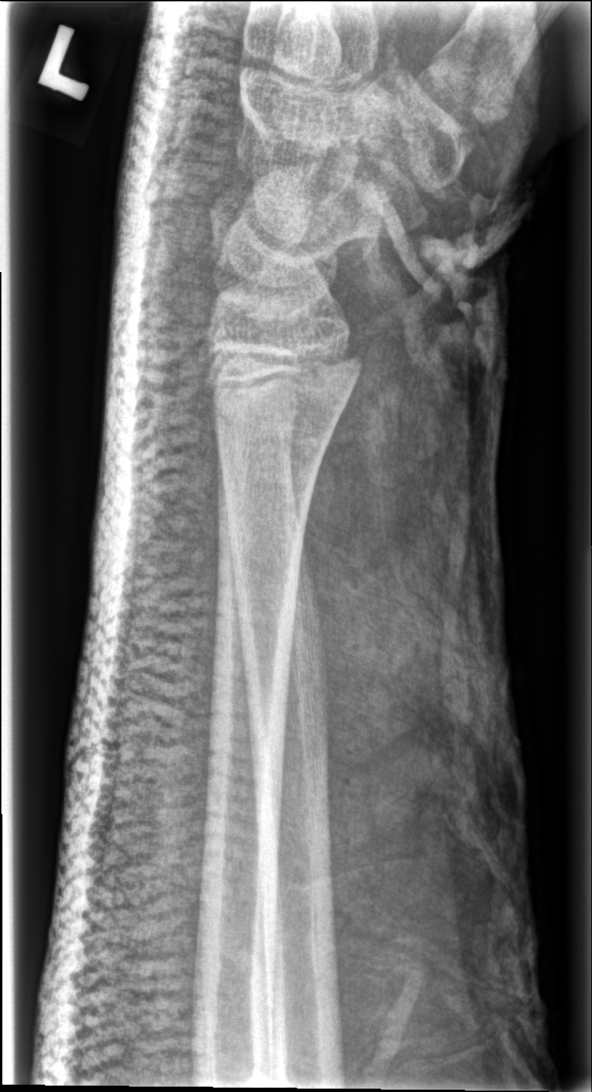 Lat view · L plain radiograph of the wrist · pediatric patient (female, age 13.8) · cast in situ.
{
  "fracture": "1 @ (194, 333, 362, 405)",
  "ao": "23r-E/2.1; 23u-E/7"
}